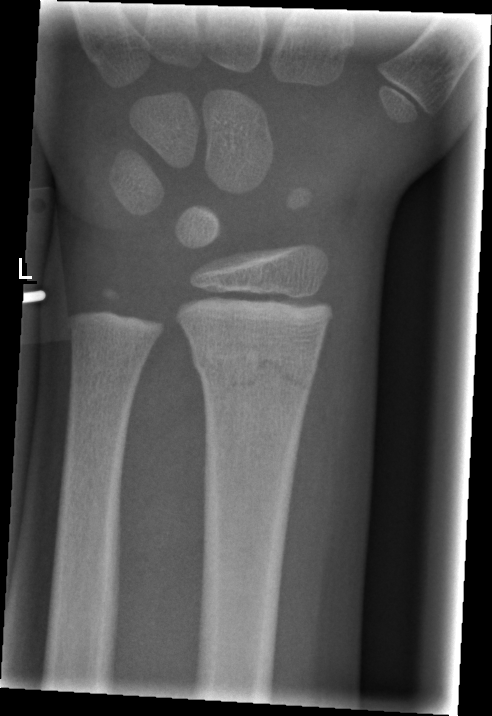
Posteroanterior · L plain radiograph of the wrist · 7.2y M —
Bone fracture: [189, 334, 319, 406]. AO/OTA classification: 23r-M/2.1.